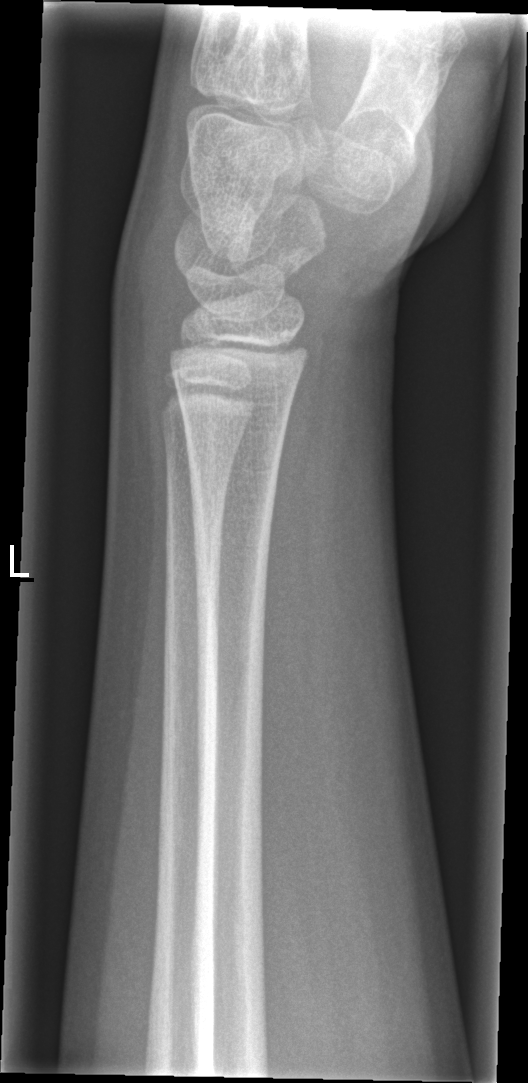

Lat projection; left wrist X-ray; 76.0 mm image width.
Fracture: none labeled.